Right wrist radiograph; frontal; subsequent exam; cast in situ —
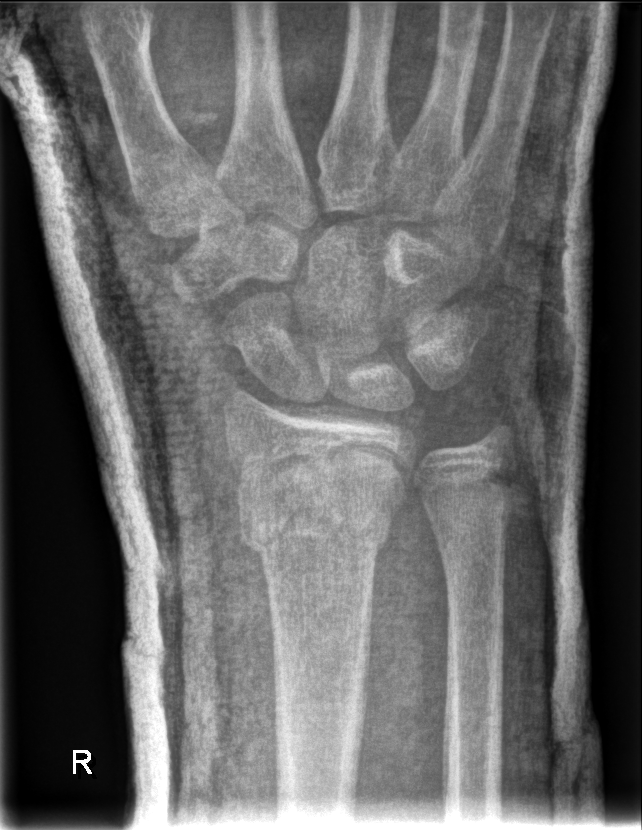 Fracture = (239, 469, 403, 560)